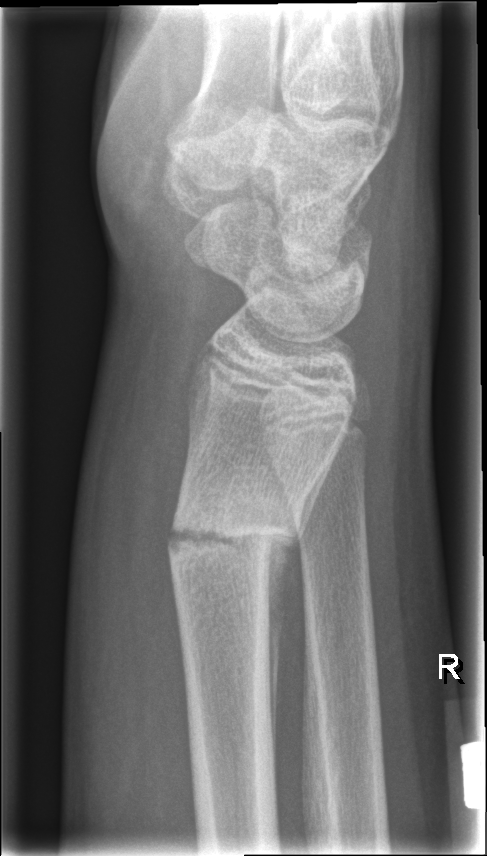

Lateral projection; right wrist X-ray; 16.2-year-old boy:
{
  "_coords": "coordinates are [x1, y1, x2, y2] in image pixels",
  "fracture": "1 @ (left=162, top=500, right=306, bottom=582)",
  "periostealreaction": "1 @ (left=264, top=417, right=349, bottom=785)"
}